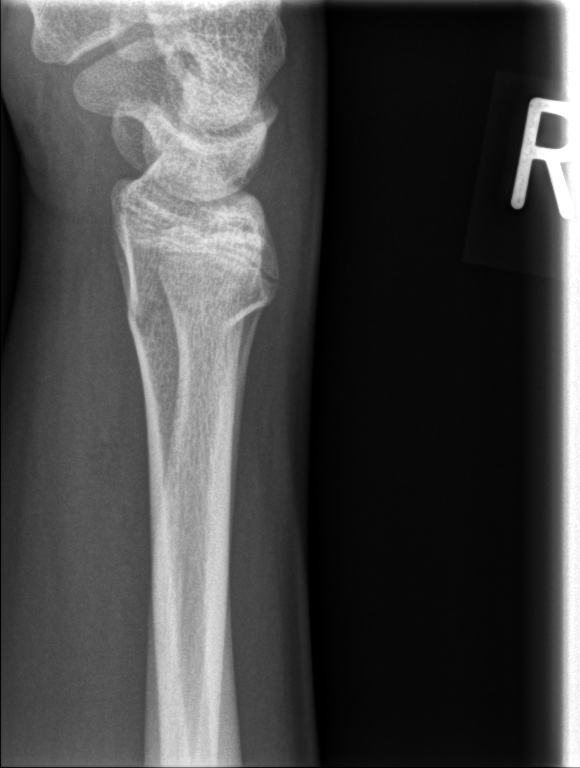 Right wrist radiograph, lateral view, index exam
Positive pronator fat-pad sign: [x1=72, y1=240, x2=159, y2=600]. Fracture — [x1=117, y1=267, x2=279, y2=343].